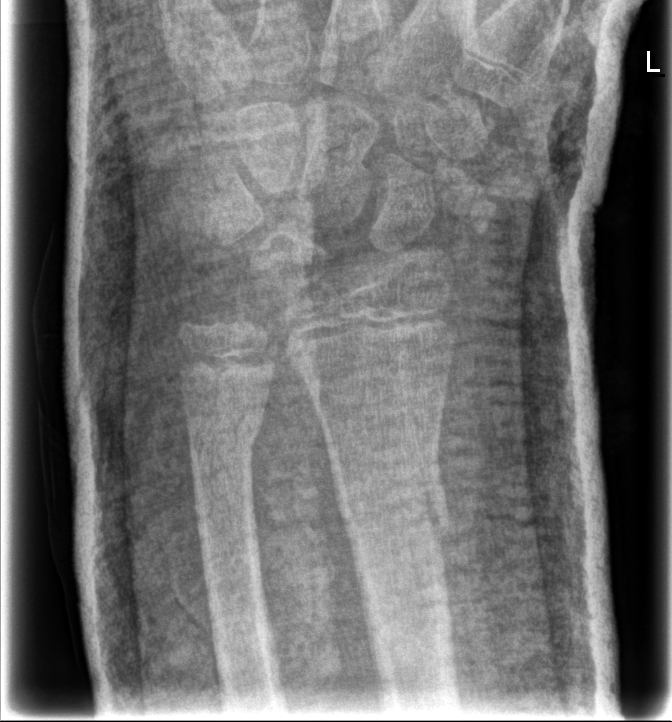
PA view · left wrist plain film · cast present · image 96.8 mm wide
Pixel coordinates, top-left origin, xyxy. Bone fracture: [324, 443, 456, 560]; [184, 413, 268, 483]. AO/OTA classification: 23r-M/3.1; 23u-M/2.1.